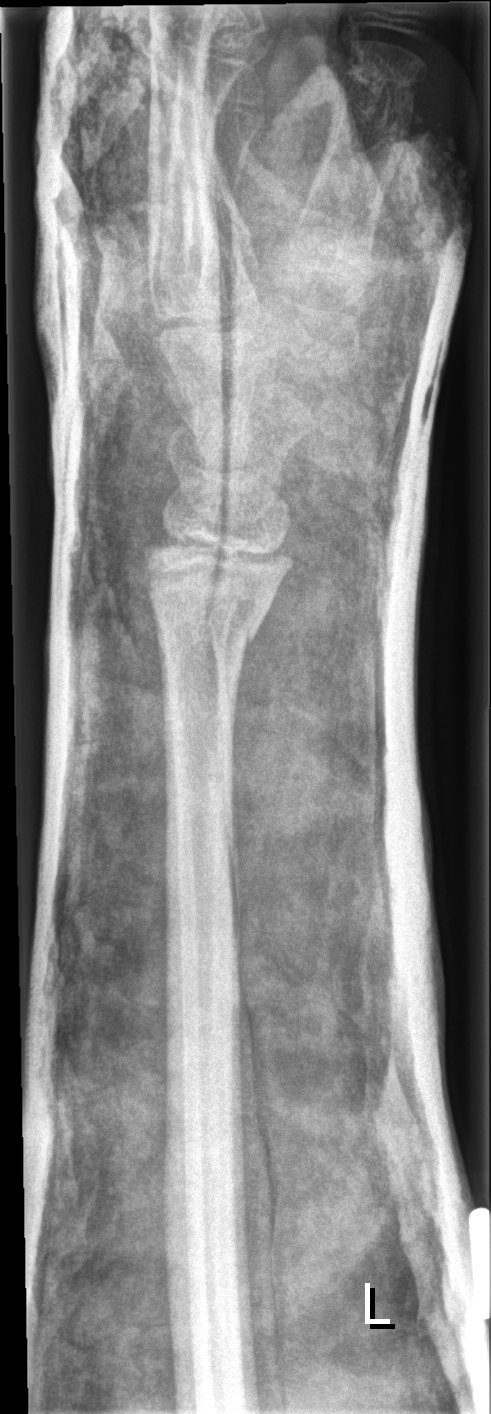 Lat view, left wrist X-ray, image width 70.7 mm —
  fracture: [143, 569, 283, 653]